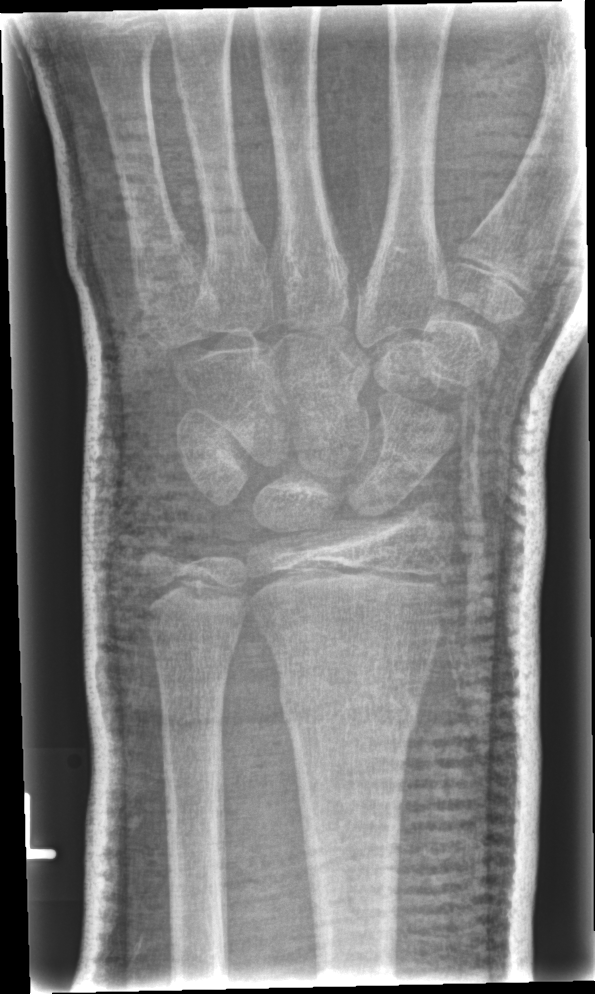
Left wrist X-ray; PA/AP view; male, 14 yo; in cast
- Fracture — 275,666,425,736.